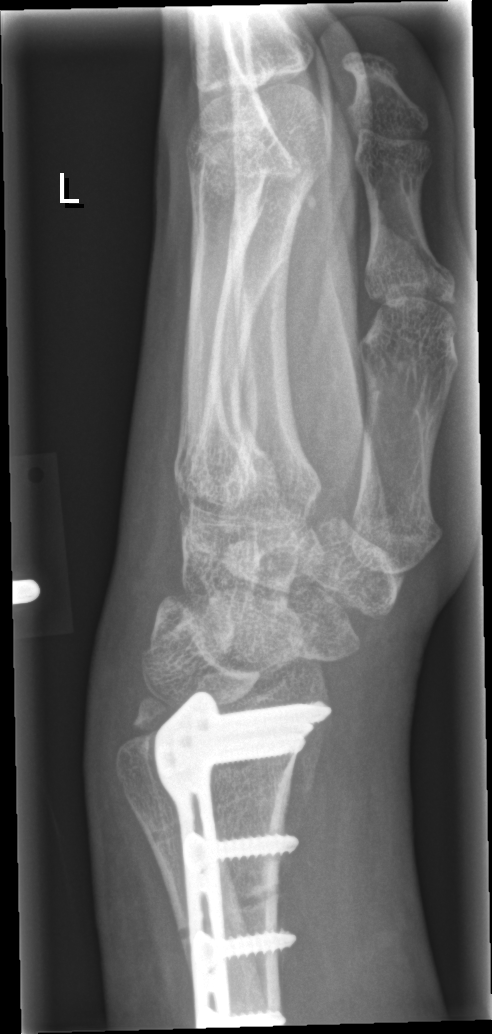
Lat | Lt wrist radiograph:
Coordinates are [x1, y1, x2, y2] in image pixels.
Hardware identified at [149, 694, 333, 1031].
Bone anomaly identified at [174, 872, 291, 948] [213, 772, 292, 826].
Fracture classified AO/OTA 23r-M/3.1; 23u-E/7.
Bone fracture — [115, 690, 177, 750].